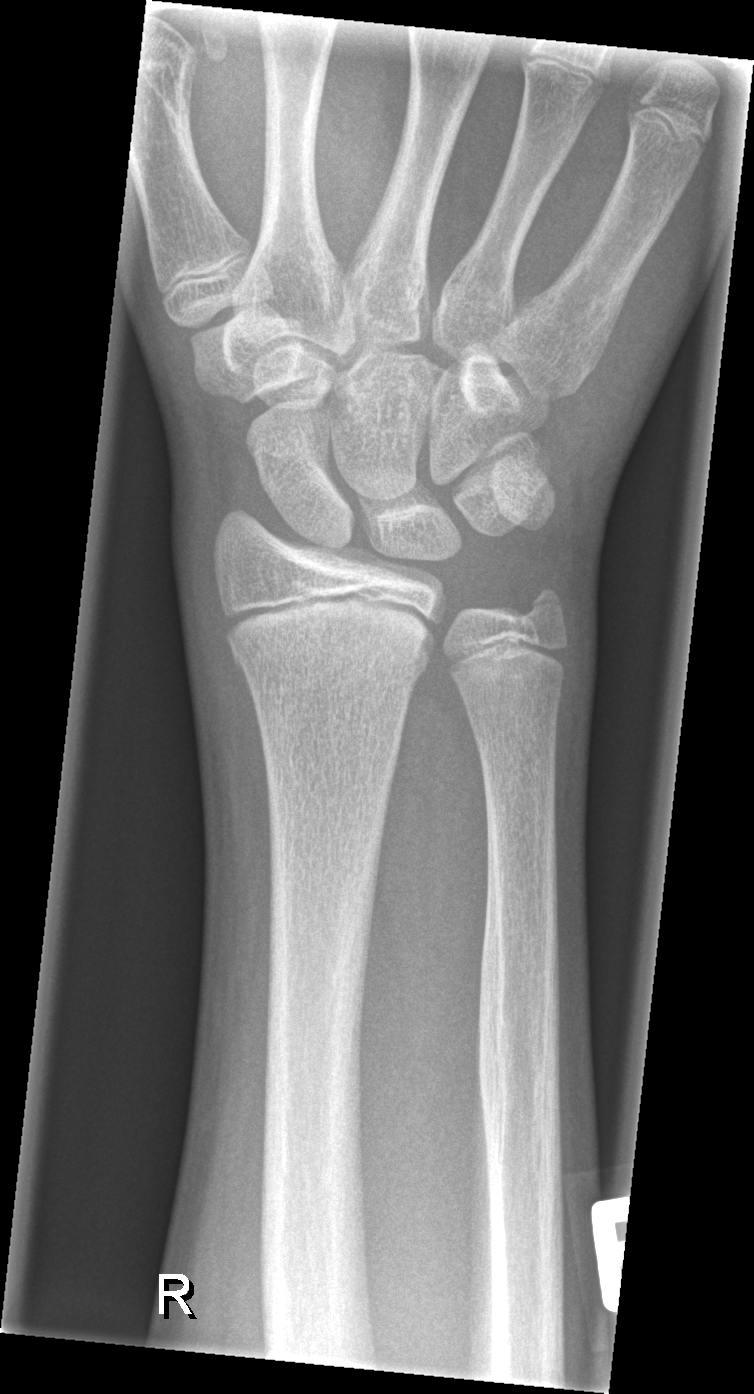
Right wrist plain radiograph of the wrist; posteroanterior; initial study
FINDINGS — (pixel coordinates, top-left origin, xyxy) Fx identified at (227, 630, 432, 687), (512, 575, 575, 636). AO/OTA classification: 23r-M/2.1; 23u-E/7.